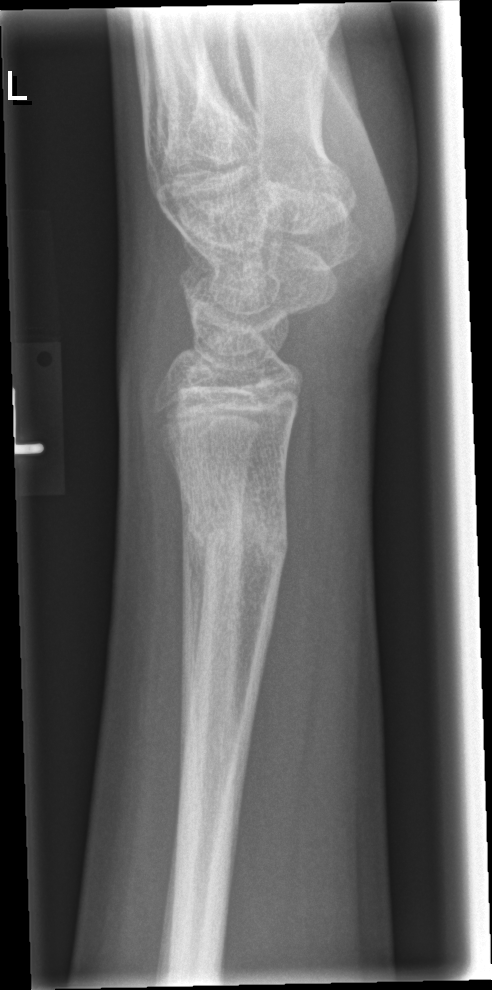

L pediatric wrist radiograph · lat · image size 492x990:
- Bounding boxes in image-pixel xyxy.
- One fracture at 181,483,291,573.